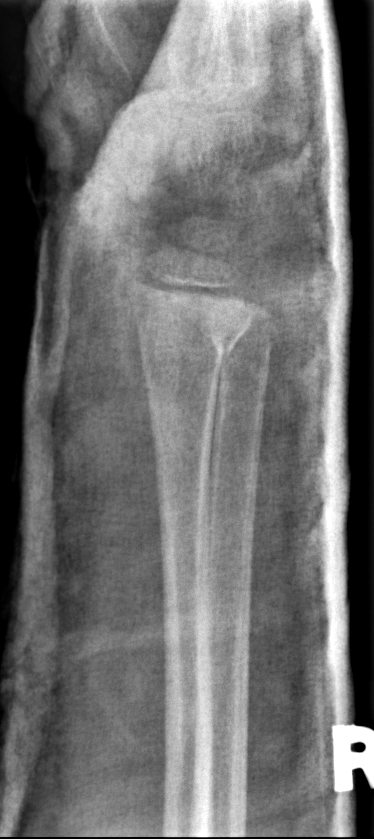

Lat view; right wrist radiograph; 4.9-year-old female; follow-up study; 374 x 839 px:
Fracture classified AO/OTA 23r-E/2.1; 23u-M/2.1.
Fracture — [125, 268, 264, 368].